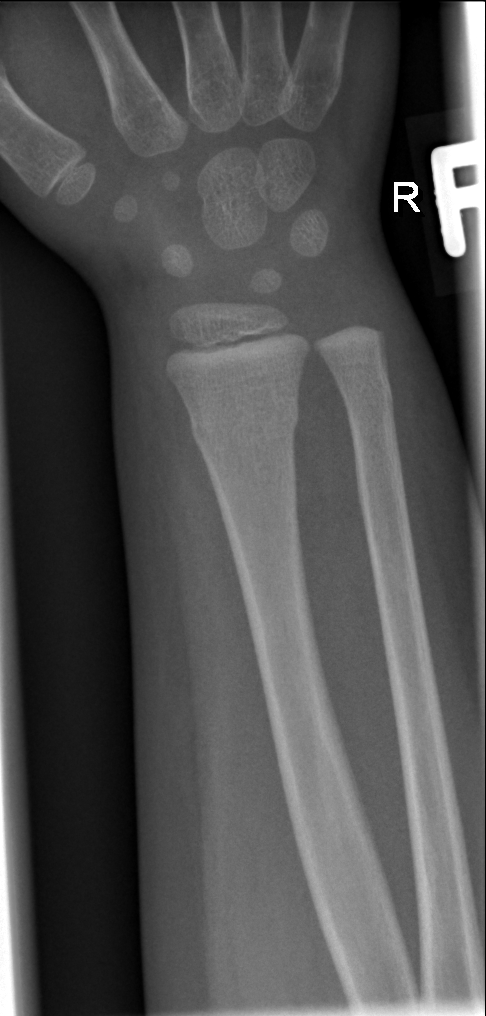 Posteroanterior · right wrist XR · 5.1-year-old girl —
Two Fx at (left=186, top=390, right=305, bottom=453), (left=336, top=372, right=398, bottom=421).